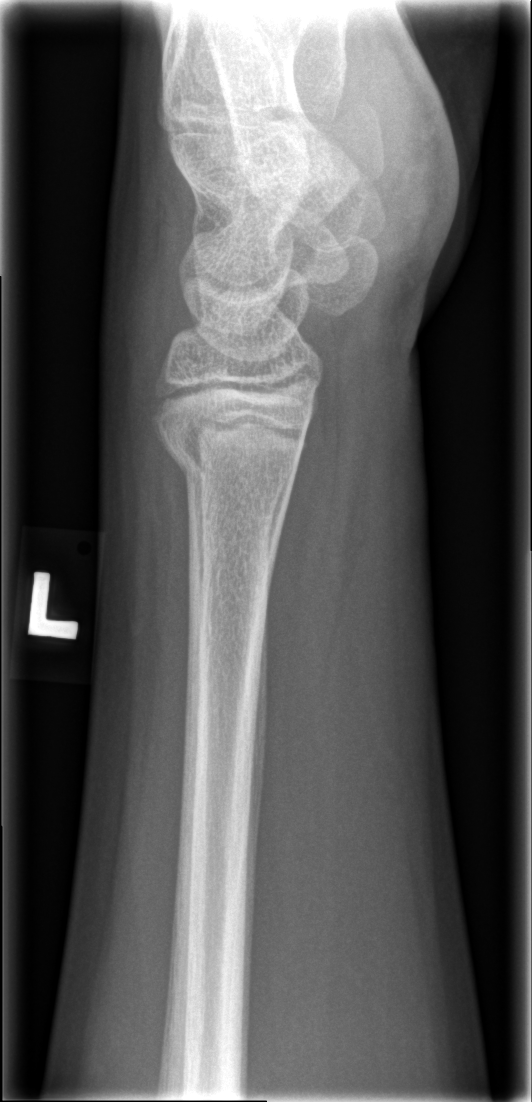
Lt plain radiograph of the wrist · lateral view · 16.1-year-old boy · image width 76.6 mm
FINDINGS — Fracture: bbox(159, 411, 308, 500). Soft-tissue swelling identified at bbox(91, 161, 185, 497).